PA/AP; L wrist XR; 8y M
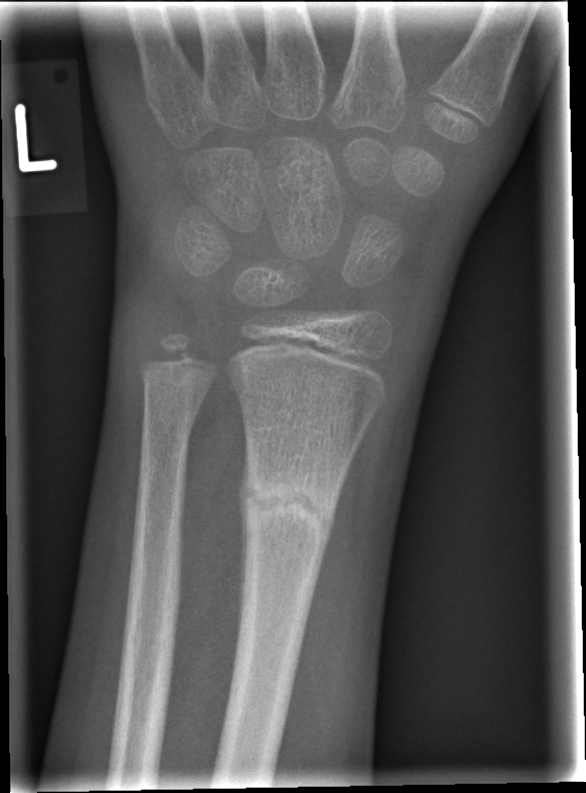
AO/OTA classification: 23r-M/3.1; 23u-M/2.1.
One bone fracture at (left=237, top=453, right=343, bottom=555).